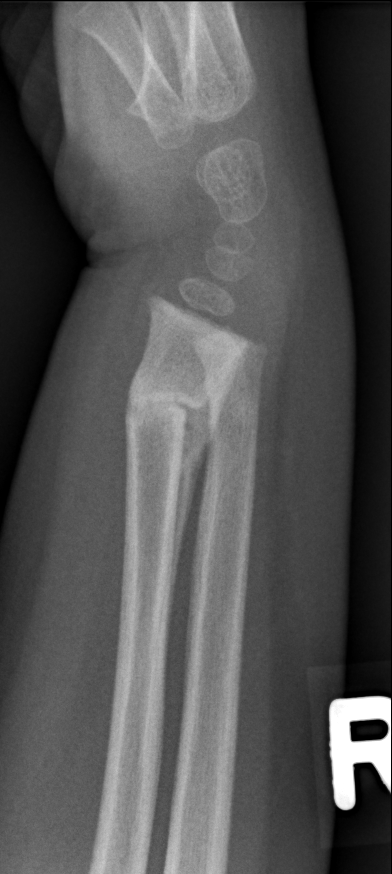 Rt pediatric wrist radiograph · lateral projection · follow-up · acquired on Siemens
Boxes as x1,y1,x2,y2 (top-left / bottom-right, pixel units).
Decreased bone density (osteopenia).
Periosteal reaction identified at <163,395>-<222,672>.
Fractures — <121,365>-<218,434>; <201,369>-<262,409>.